Lt wrist XR | lateral view | male, 7.2 yo — 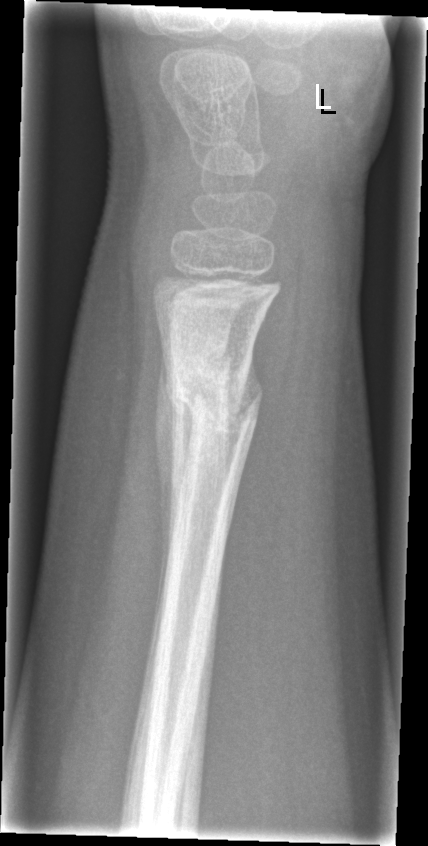
• Osteopenia.
• One fracture at 158,345,266,448.
• Periosteal thickening identified at 153,353,193,631.